Lt wrist X-ray · frontal view · 554 by 886 pixels.

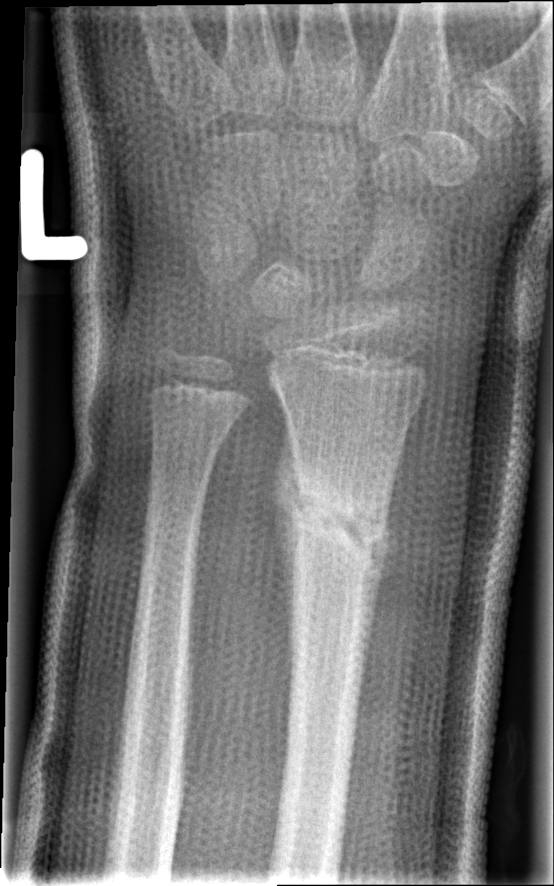
Findings: (bounding boxes in image-pixel xyxy) Periosteal reaction — [x1=268, y1=415, x2=306, y2=710] [x1=375, y1=455, x2=402, y2=607]. Fracture — [x1=271, y1=450, x2=400, y2=591].